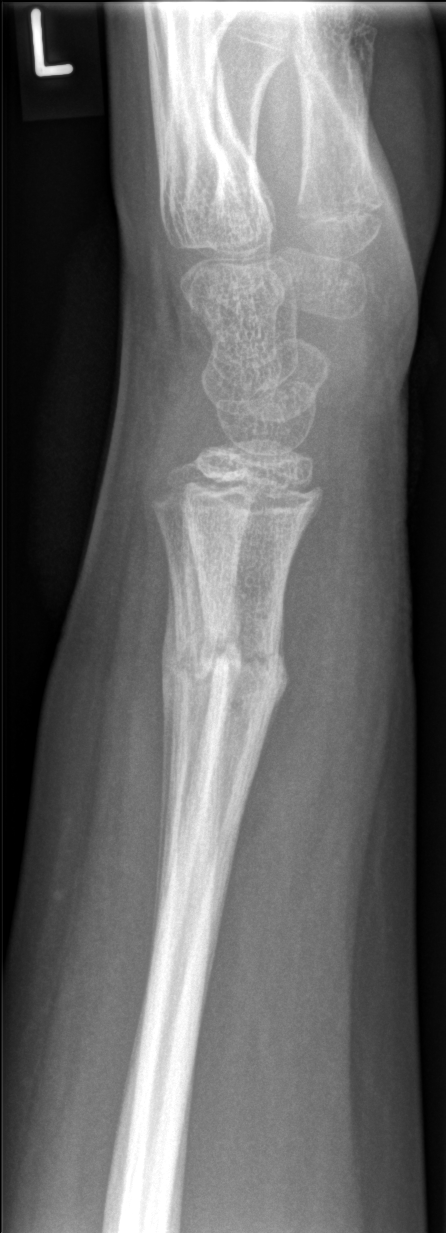
L plain radiograph of the wrist · lateral view · age 10 y, male.
Fracture classified AO/OTA 23-M/3.1.
One bone fracture at 157,608,294,723.
Osteopenia.
One periosteal thickening at 152,561,185,935.